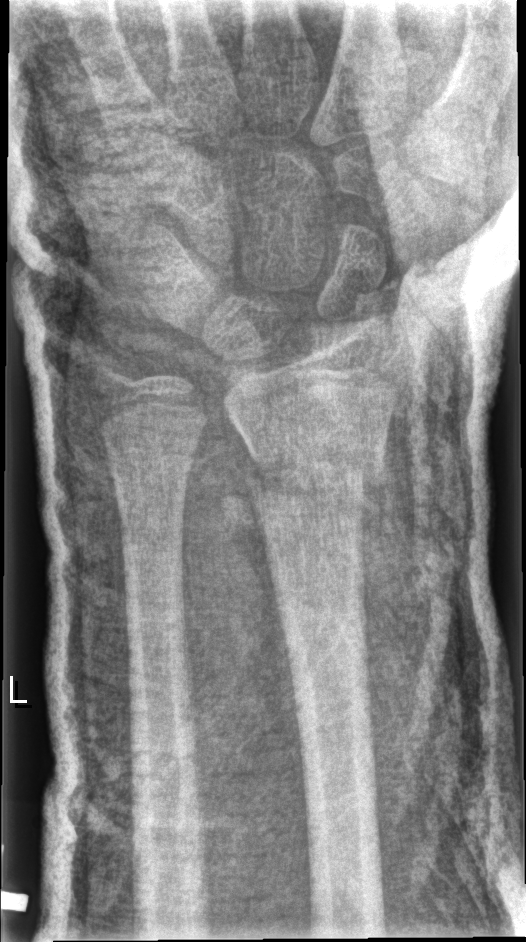

Left wrist plain film, frontal, pediatric patient (boy, age 10.4)
{"fracture": "[246, 429, 390, 513]"}